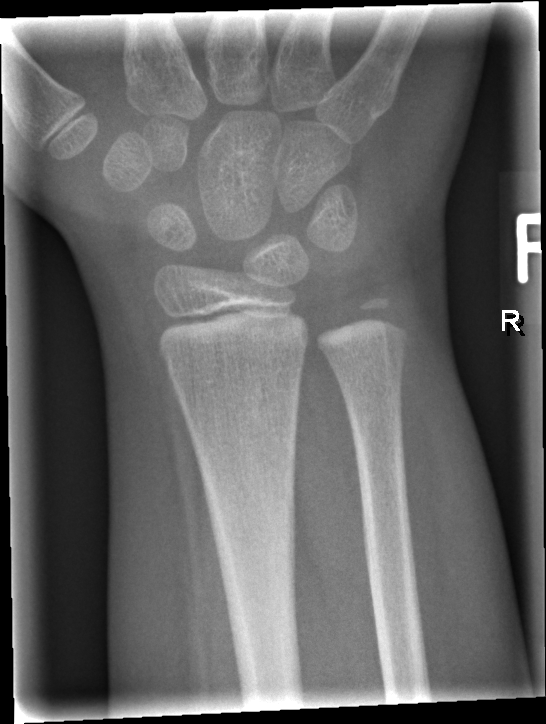 AP | right wrist plain radiograph of the wrist | male, 7.8 yo | 546 by 724 pixels —
FINDINGS — No fracture annotation.